Lat projection · Rt wrist plain film · 8.5y F · initial study · detector: Siemens.
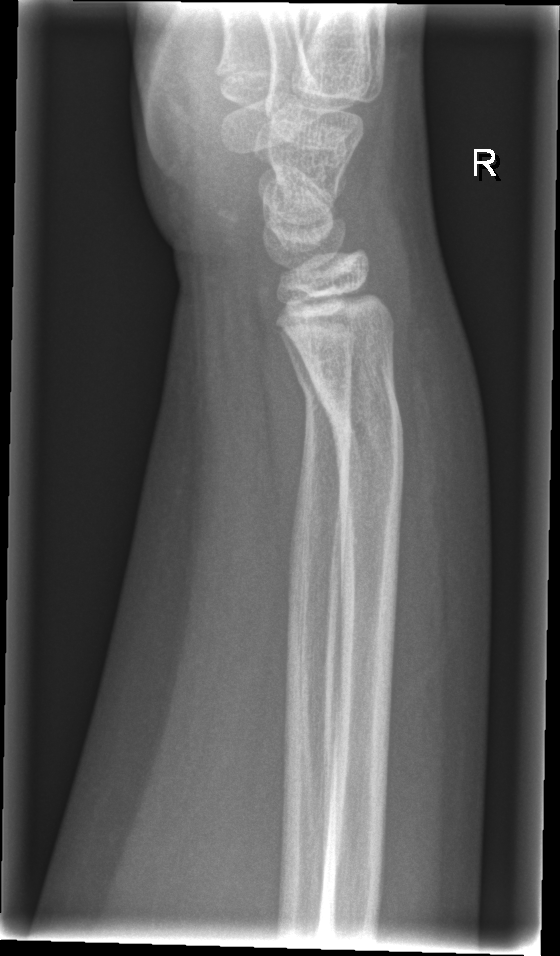 FINDINGS — (pixel coordinates, top-left origin, xyxy) Fractures — 319,382,410,469; 292,367,355,419.